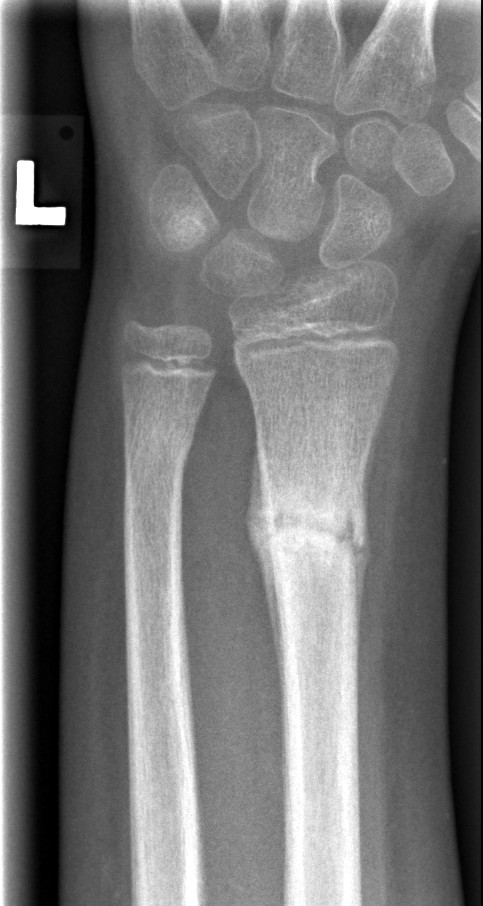 Left wrist X-ray · frontal projection · 483 by 906 pixels:
FINDINGS: Periosteal new bone identified at [x1=244, y1=446, x2=278, y2=687]. Bone fractures — [x1=244, y1=436, x2=372, y2=643]; [x1=118, y1=412, x2=196, y2=482]. Osteopenia. AO/OTA classification: 23r-M/3.1; 23u-M/2.1.